Lateral view | R wrist plain film | female, 8.5 yo | cast in situ —

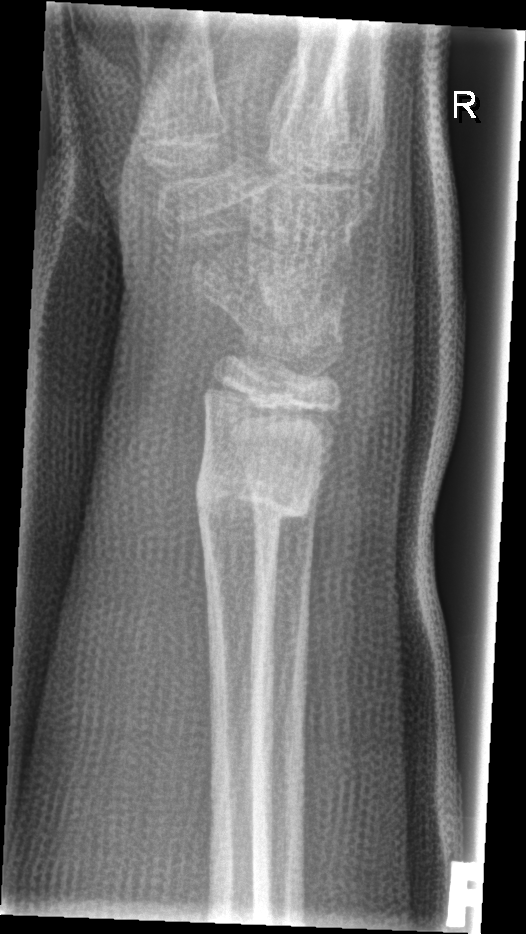 {
  "_coords": "coordinates are [x1, y1, x2, y2] in image pixels",
  "ao": "23r-M/2.1;23u-E/7",
  "fracture": "1 @ 191,450,316,538"
}